L pediatric wrist radiograph; posteroanterior projection; age 7.7 y, girl; in cast; image size 864x1298:
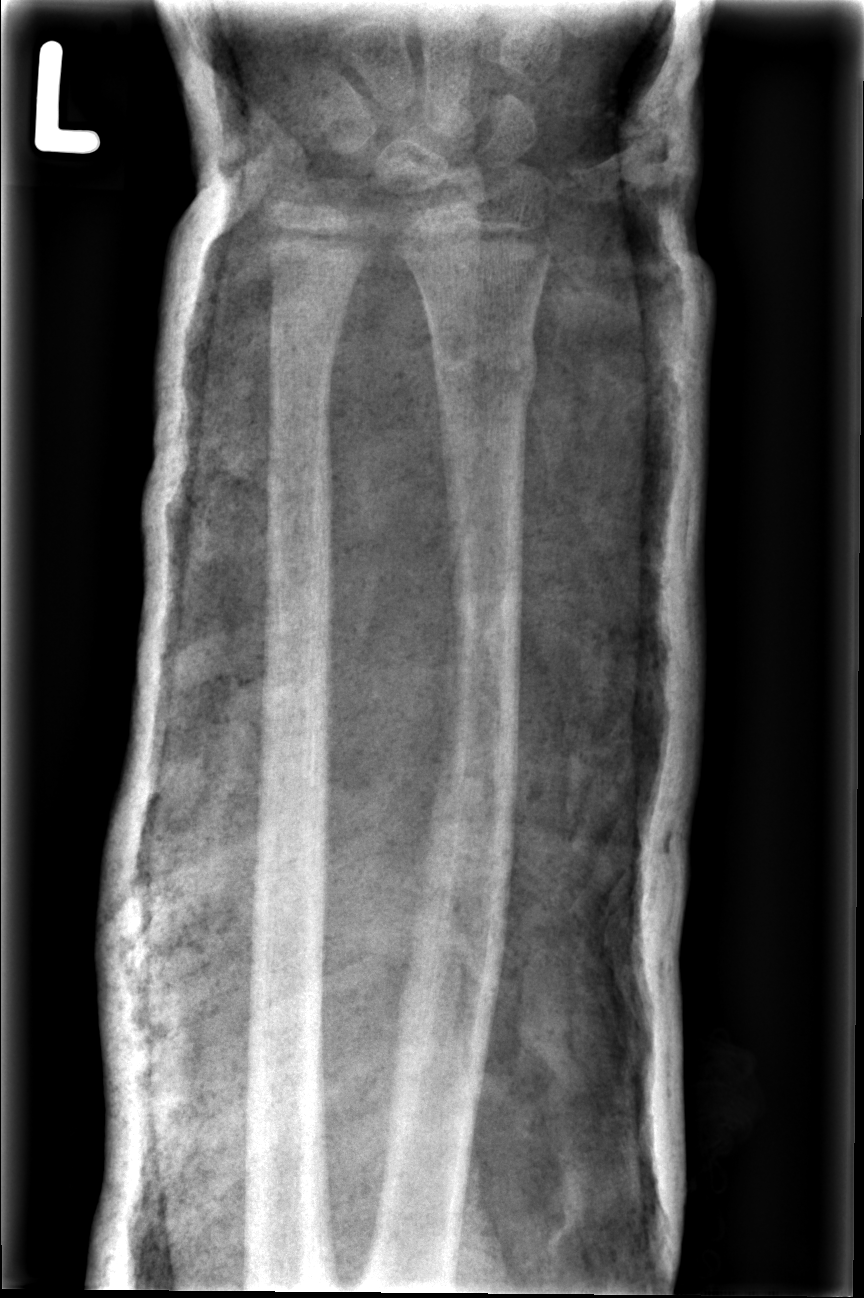 - Fractures — [x1=428, y1=328, x2=542, y2=410], [x1=261, y1=306, x2=350, y2=365].
- Fracture classified AO/OTA 23-M/2.1.